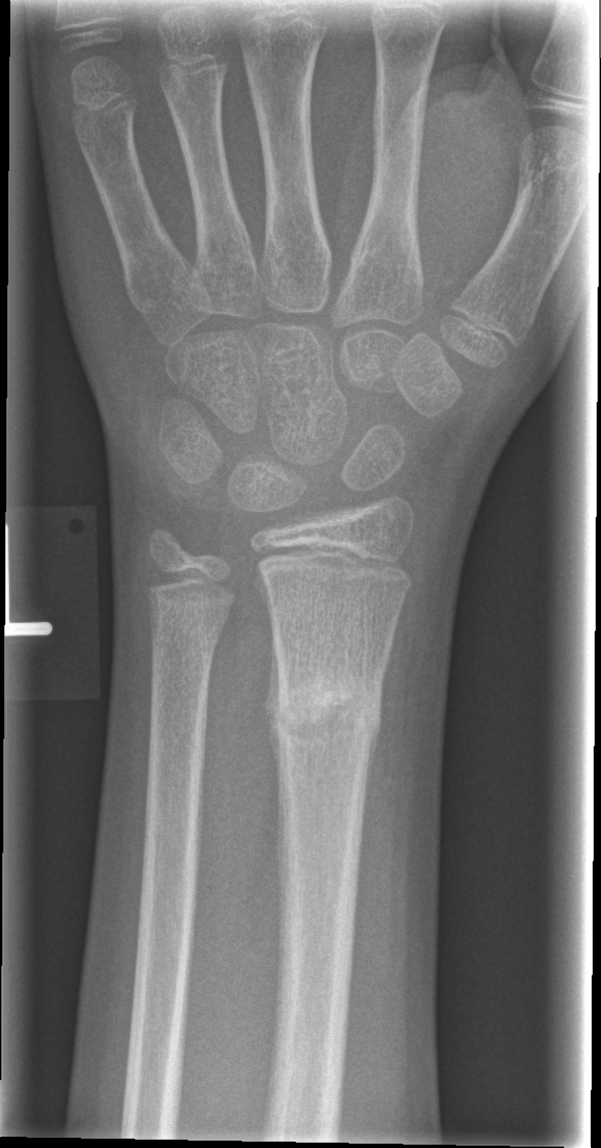

Left wrist radiograph, AP view, follow-up, 86.5 mm image width —
FINDINGS — AO/OTA classification: 23r-M/3.1; 23u-M/2.1. Periosteal reaction: (left=263, top=613, right=282, bottom=793); (left=362, top=702, right=383, bottom=826). Decreased bone density (osteopenia). Bone fracture identified at (left=267, top=669, right=388, bottom=753).